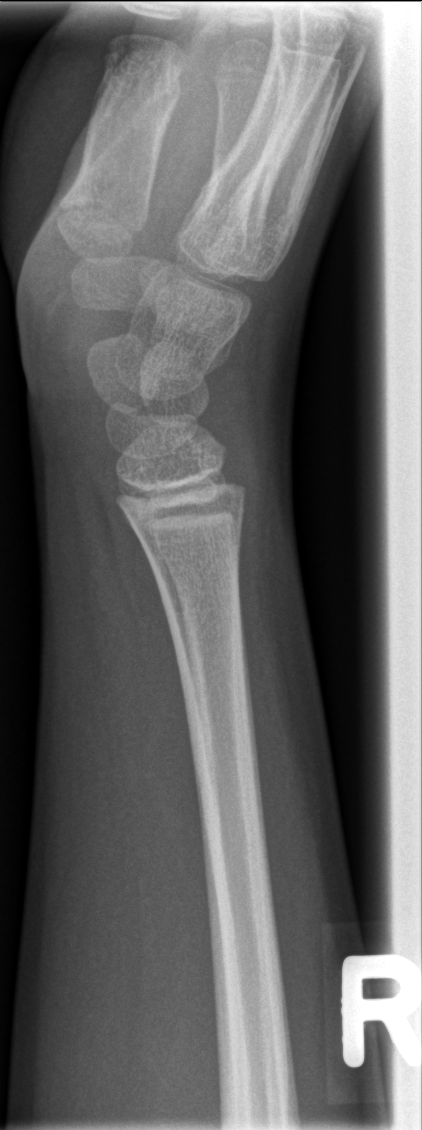

Lat view; right wrist pediatric wrist radiograph; initial study:
Q: Locate any fractures.
A: No fracture labeled